PA; R wrist radiograph; 7.2-year-old boy; acquired on Siemens; 548 x 971 px.
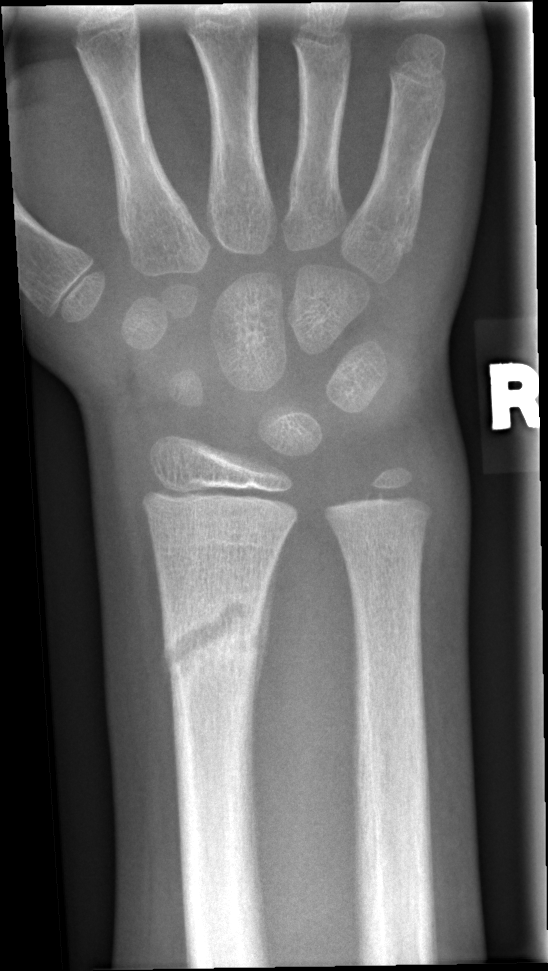
# bounding boxes in image-pixel xyxy
periostealreaction: 1 @ <252,564>-<272,740>
osteopenia: present
fracture: <160,588>-<270,685>
ao: 23r-M/3.1